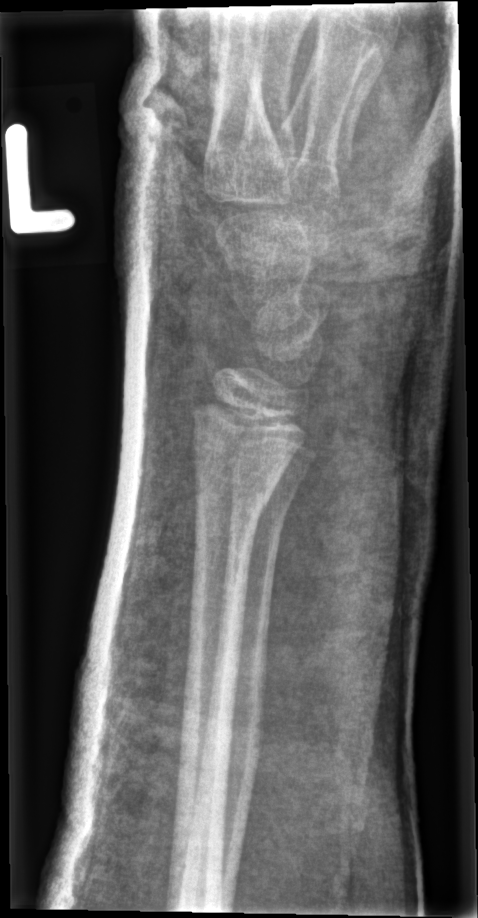

Lt wrist radiograph, lat, in cast.
Fracture classified AO/OTA 23r-M/3.1. One bone fracture at [191, 465, 280, 520].